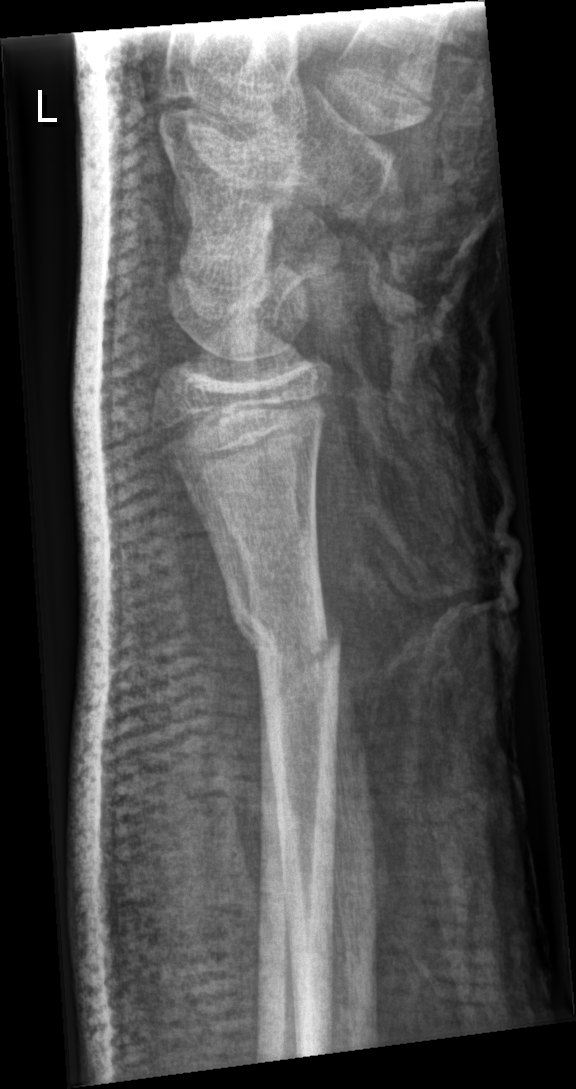
Lat, left wrist X-ray, 14.7-year-old male, subsequent exam —
Findings: (coordinates are [x1, y1, x2, y2] in image pixels) Fracture classified AO/OTA 23r-M/3.1; 23u-M/2.1; 23u-E/7. Fx — [226, 588, 346, 686].